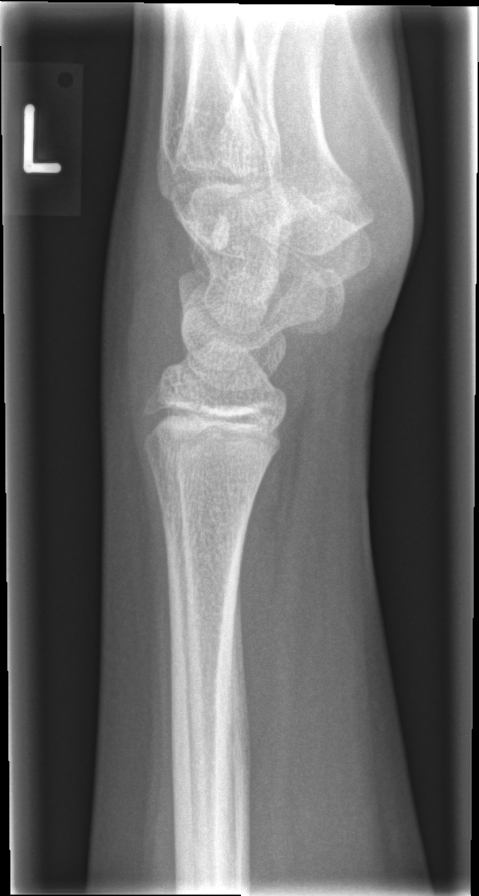
Left wrist XR, lateral projection, presentation radiograph, 479 x 896 px.
fracture: none labeled